Posteroanterior | right pediatric wrist radiograph: 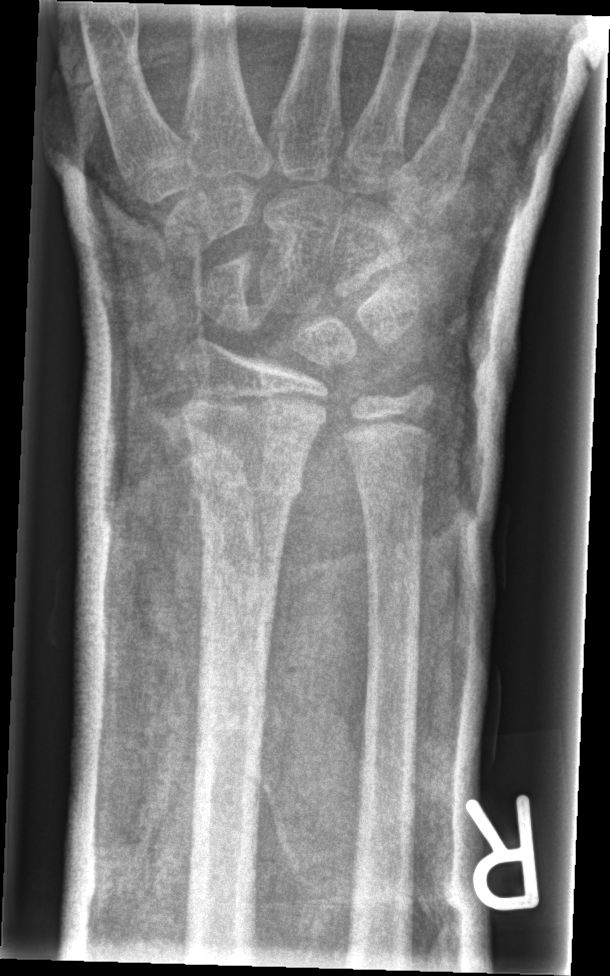
(bounding boxes in image-pixel xyxy)
Q: Fracture present?
A: Fracture — <187,443>-<307,509>